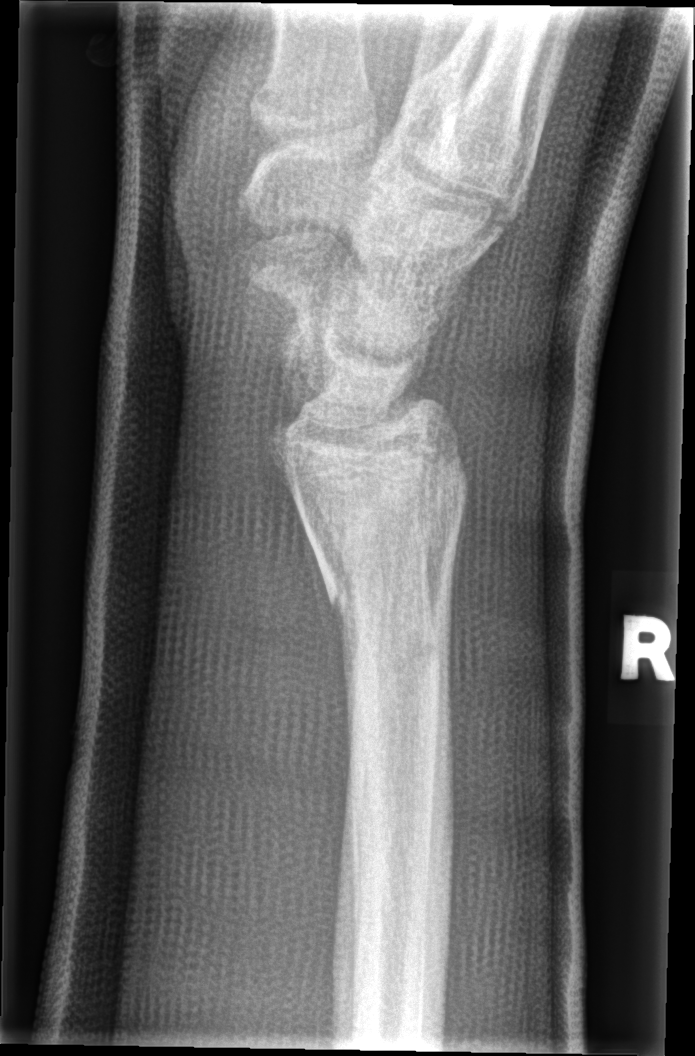 Lat view | R plain radiograph of the wrist —
{"osteopenia": "present", "fracture": "1 @ 289 450 472 612"}